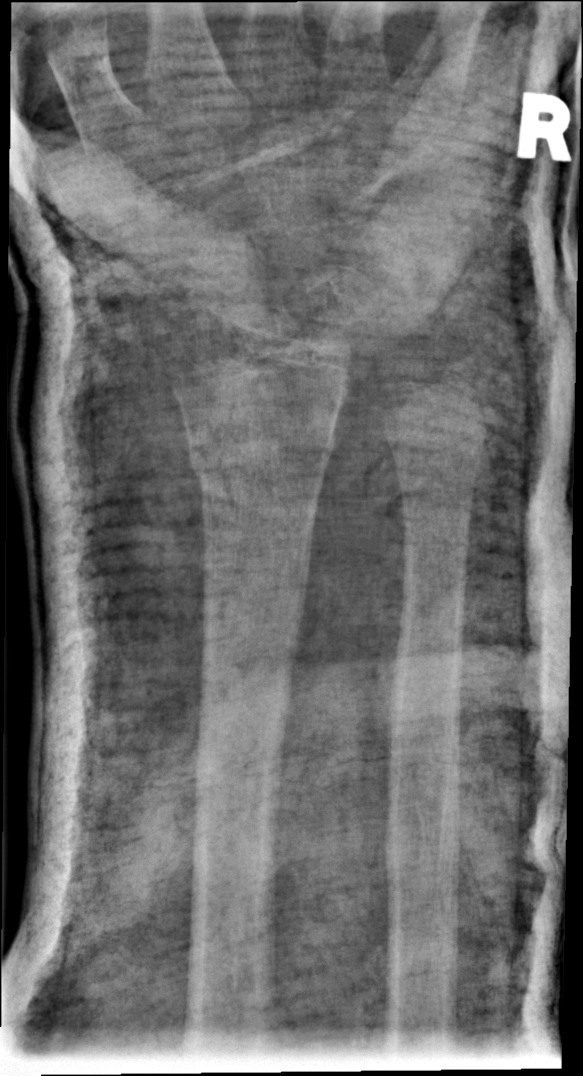 Posteroanterior view · right wrist radiograph · 8.3-year-old male · follow-up study · imaged through cast · Siemens
- Bone fracture: [x1=181, y1=410, x2=341, y2=492].